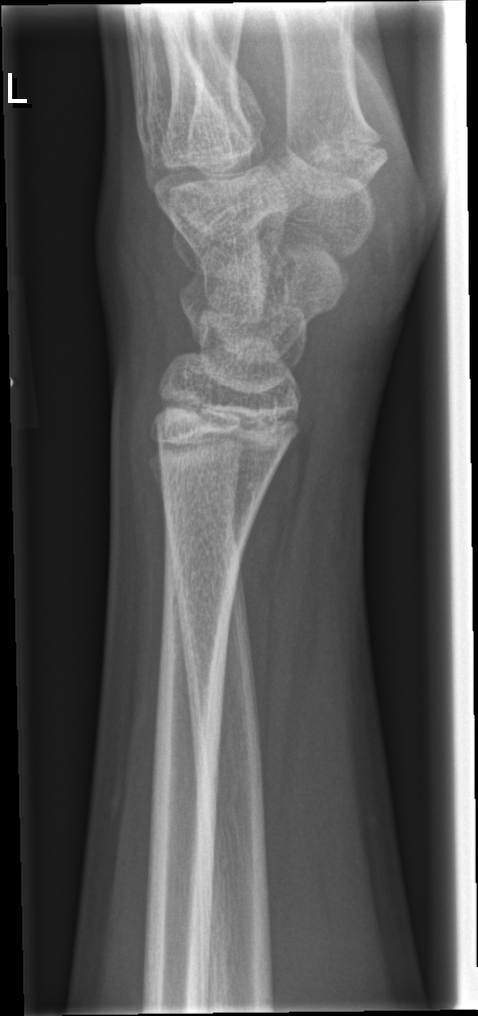

L pediatric wrist radiograph, lateral, diagnosis uncertain
Q: Is there a fracture?
A: No fracture labeled
Q: Any soft-tissue swelling?
A: Soft-tissue finding: [99, 160, 195, 374]